Rt plain radiograph of the wrist; AP; 14.4-year-old boy; 650 by 1202 pixels —
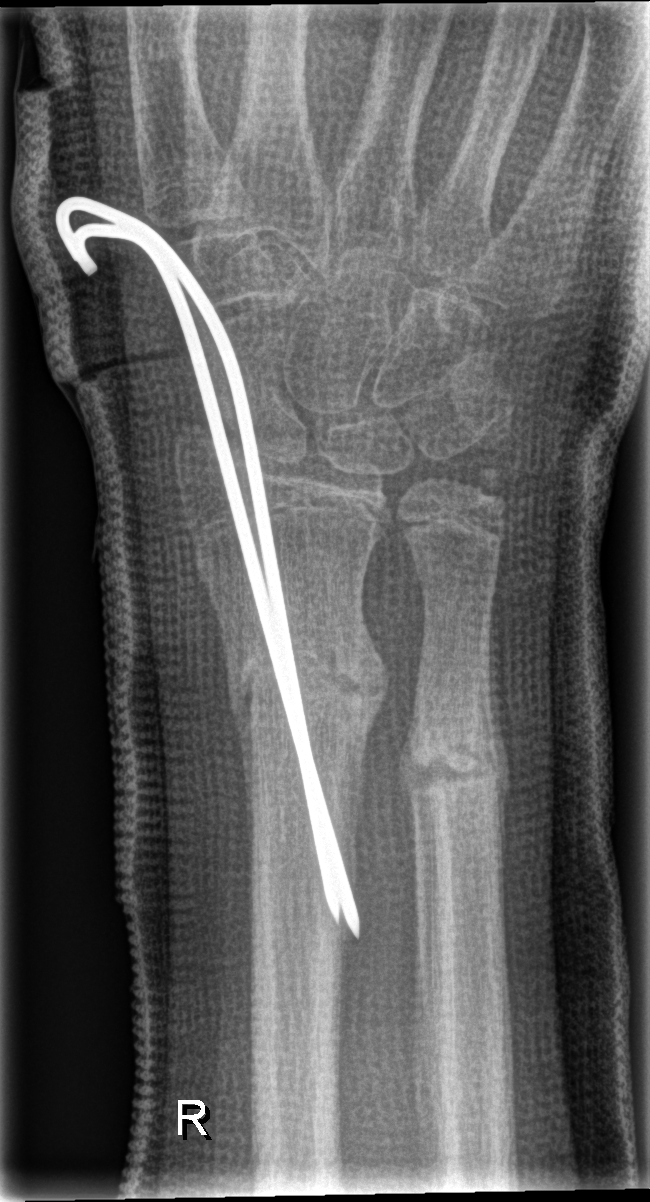

(pixel coordinates, top-left origin, xyxy)
AO classification = 23r-M/3.1; 22u-D/4.1; 23u-E/7
Fx = [x1=226, y1=618, x2=390, y2=753]; [x1=404, y1=708, x2=506, y2=803]; [x1=462, y1=458, x2=515, y2=514]
metallic implant = [x1=55, y1=194, x2=359, y2=935]
osteopenia = present